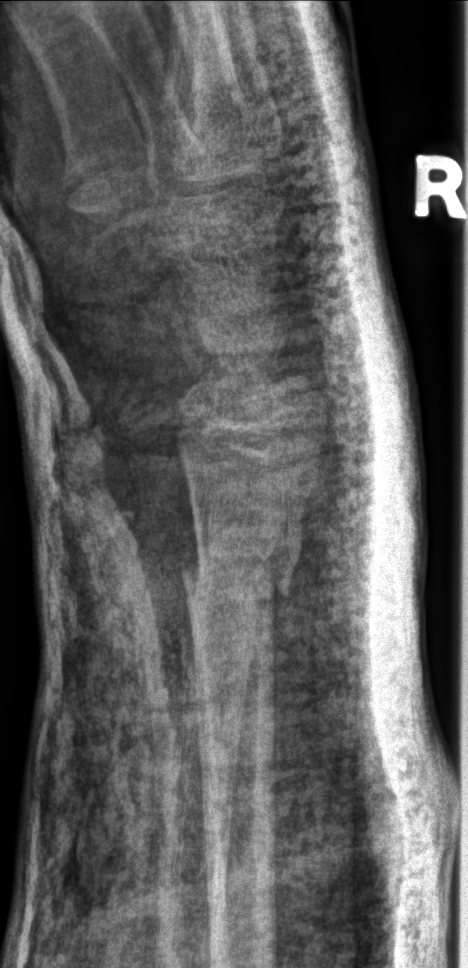 Lat | Rt plain radiograph of the wrist | 13.6y M | cast present | Siemens | image width 67.4 mm —
(bounding boxes in image-pixel xyxy)
Bone fracture = [x1=180, y1=534, x2=303, y2=617]